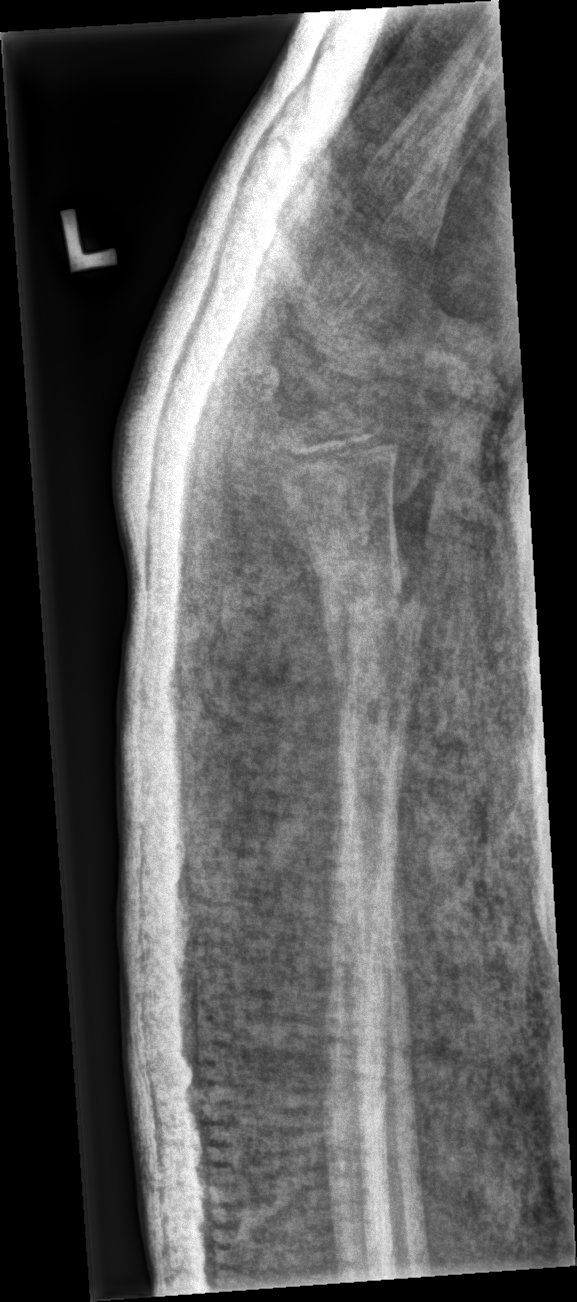
Left wrist plain radiograph of the wrist; follow-up; Siemens; image size 577x1302 —
Fx identified at (313, 556, 428, 679).
Periosteal reaction identified at (320, 561, 354, 695).